Lateral view · right plain radiograph of the wrist · index exam

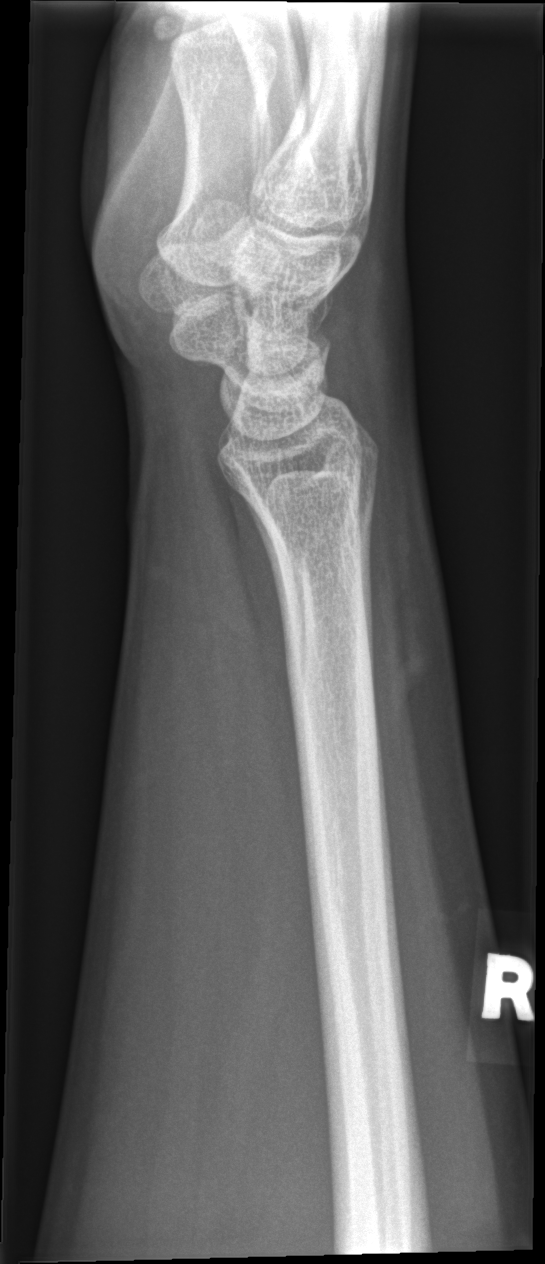 Fx: none labeled